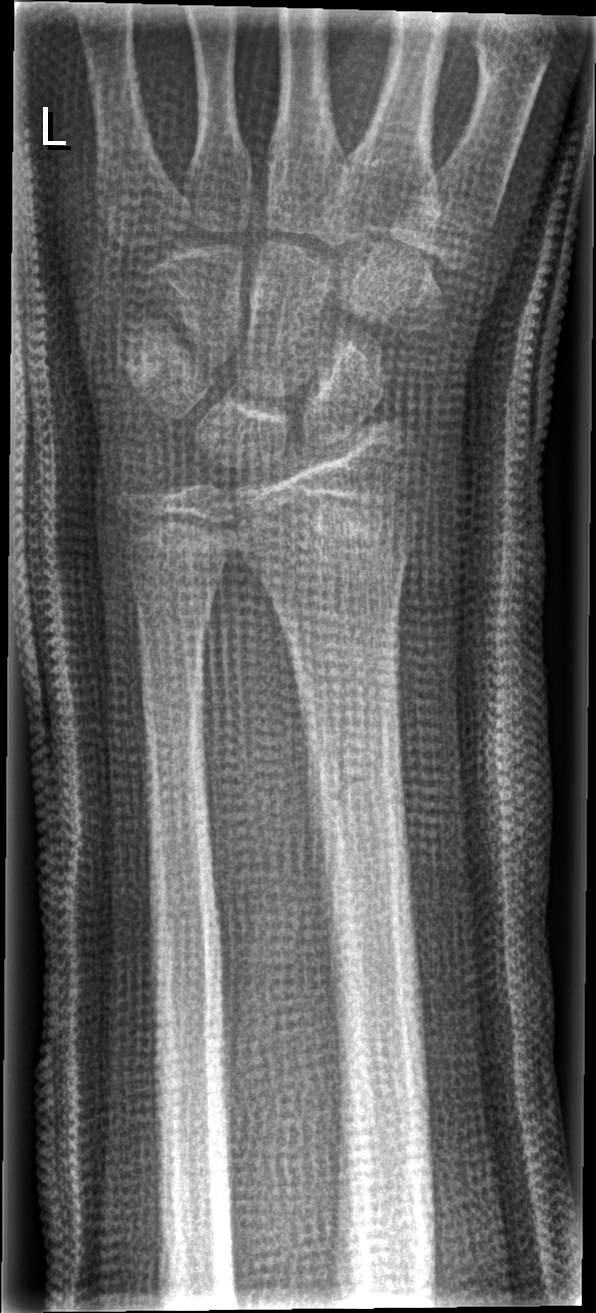

Left wrist X-ray; PA/AP view; age 13.9 y, male; follow-up study; cast in situ:
(bounding boxes in image-pixel xyxy)
AO code = 23r-M/3.1
Fx = 1 @ bbox(298, 712, 420, 860)